Right wrist X-ray; AP view; female, 11.7 yo; index exam; acquired on Siemens —

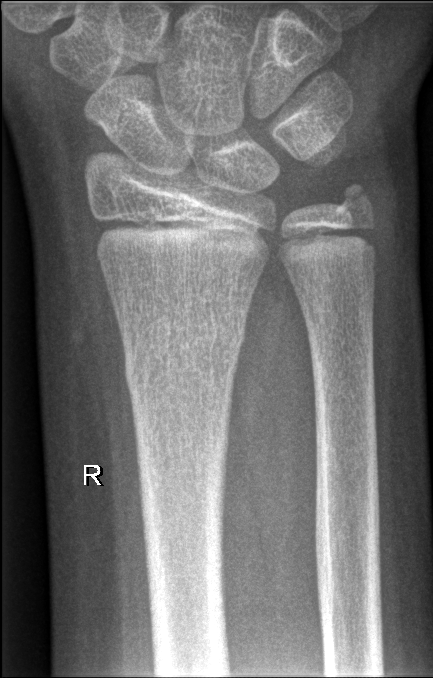

(pixel coordinates, top-left origin, xyxy)
AO/OTA = 23r-M/2.1; 23u-E/7
Bone fracture = 2 @ [118, 298, 249, 401], [333, 176, 378, 227]